PA/AP | right wrist XR.
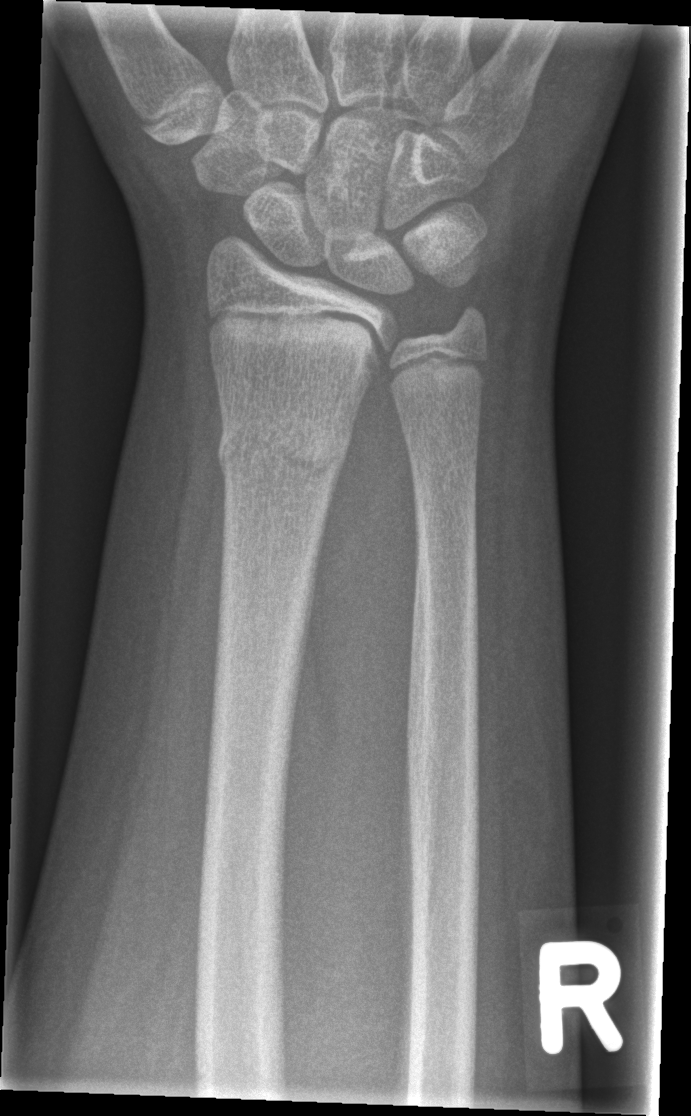 Fx: [x1=208, y1=405, x2=357, y2=500].
AO/OTA classification: 23r-M/3.1.